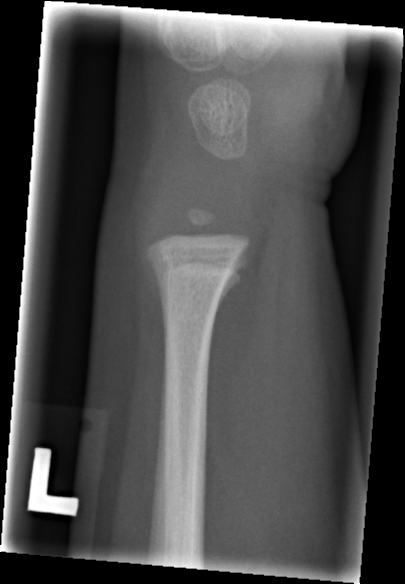
Lateral · Lt wrist radiograph · diagnosis uncertain · 405 x 584 px
FINDINGS — No Fx annotated.